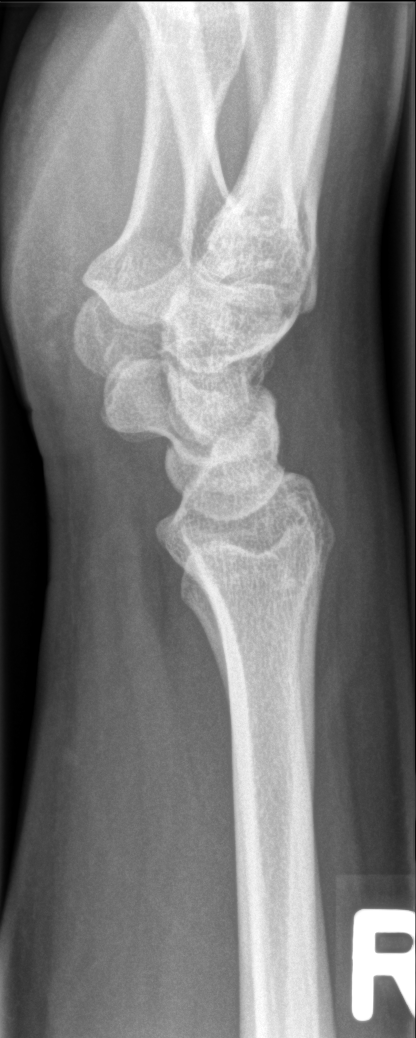

Lat, Rt wrist radiograph, age 17.4 y, boy, diagnosis uncertain:
Fx = none labeled